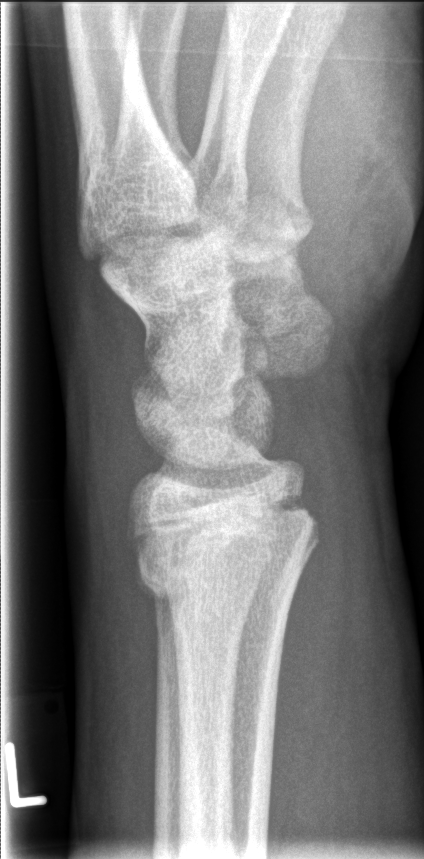

Lt plain radiograph of the wrist, lateral, boy, 16.5 yo, follow-up, image width 61.1 mm, 424x859
Findings: Decreased bone density (osteopenia). One bone fracture at (left=125, top=502, right=323, bottom=625).